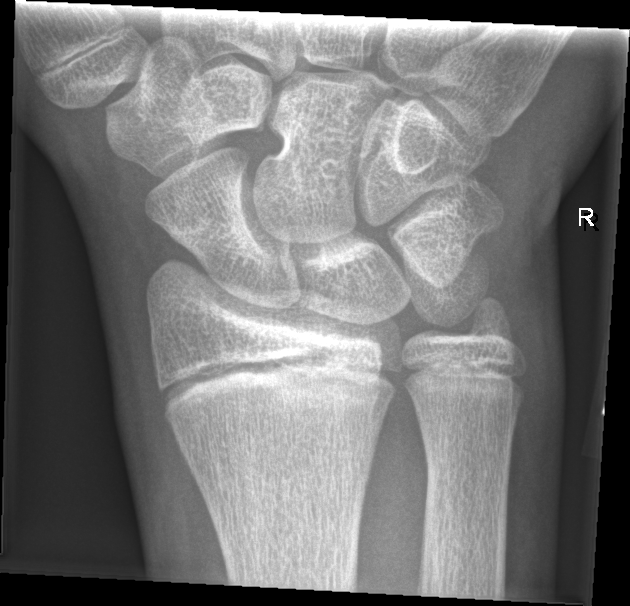 Frontal view | right pediatric wrist radiograph | age 15.2 y, male | acquired on Siemens | 630 by 606 pixels.
No fracture labeled.